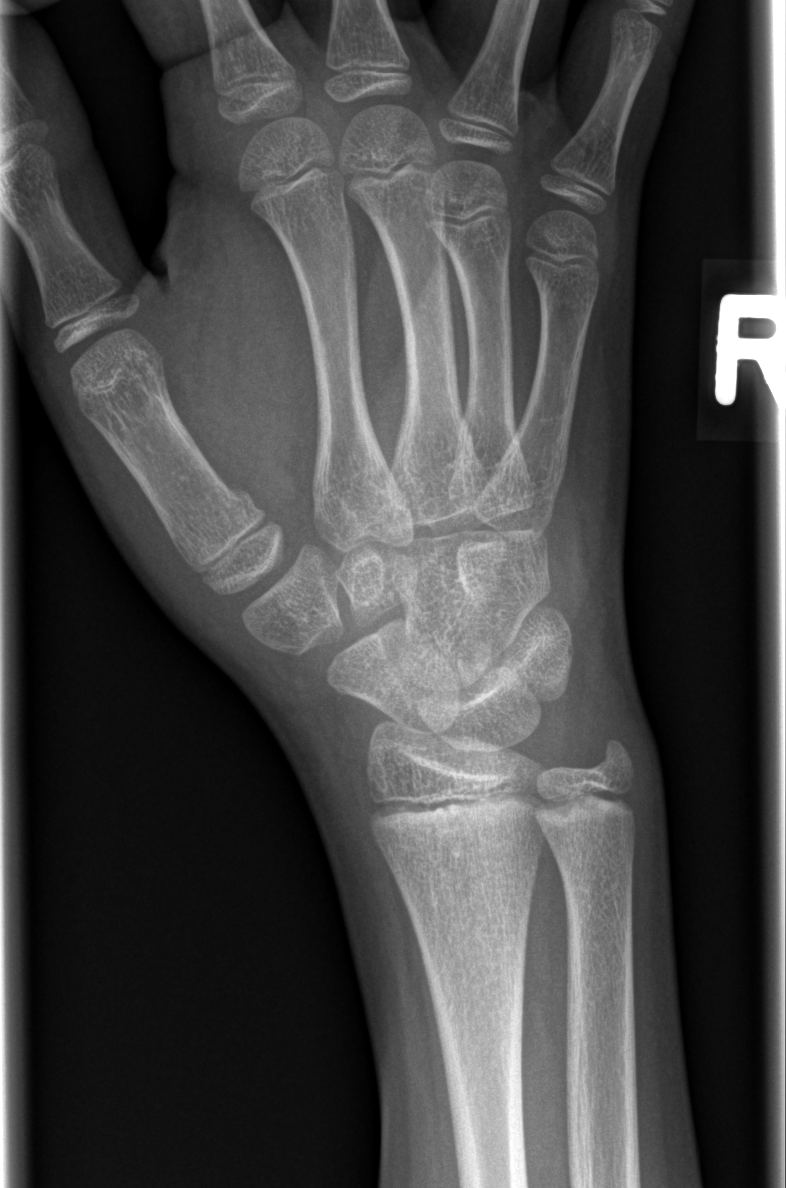

Right wrist XR, oblique projection:
Q: Fracture present?
A: Fx identified at (168, 479, 265, 575)
Q: AO code?
A: AO/OTA classification: 77.1.1A